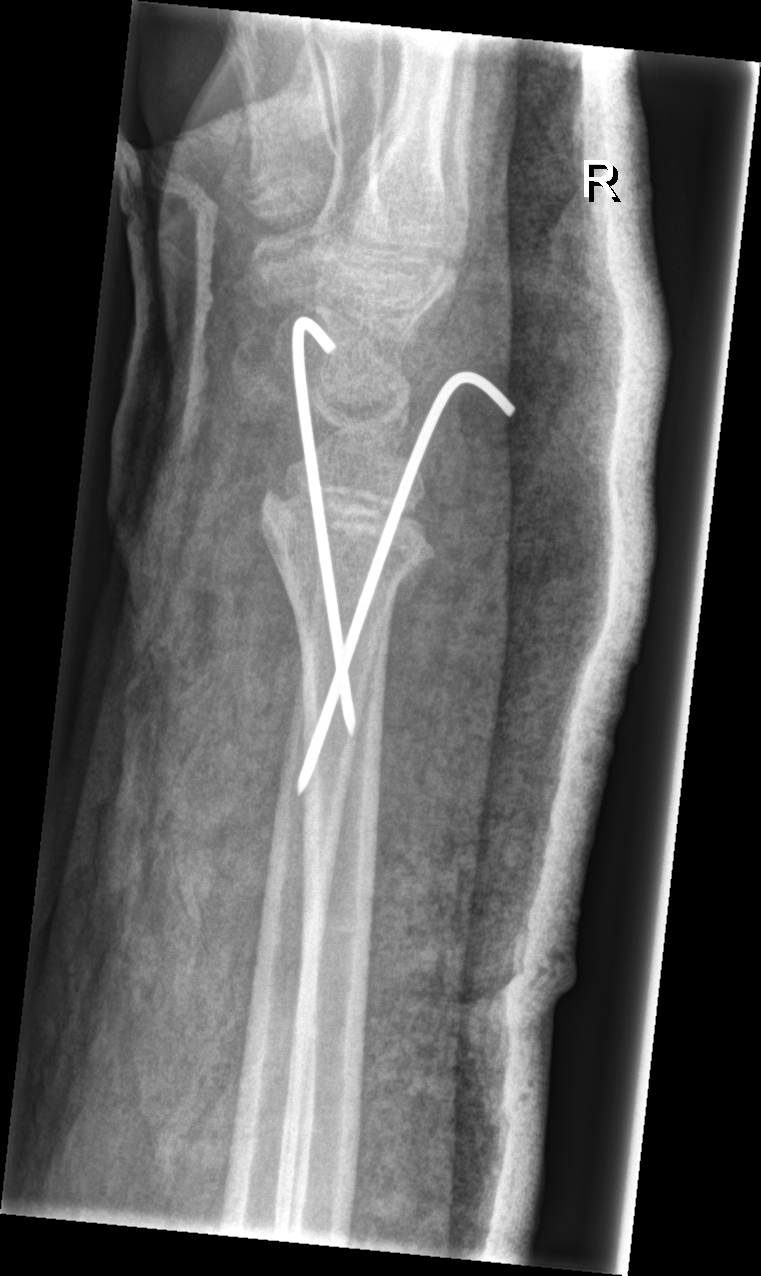
Right pediatric wrist radiograph | lat view | follow-up study | cast present —
(coordinates are [x1, y1, x2, y2] in image pixels)
Q: AO code?
A: AO code 23r-M/3.1; 23u-E/7
Q: Any fracture seen?
A: Fracture — 252,489,443,618
Q: Any metal present?
A: Hardware: 290,309,544,834